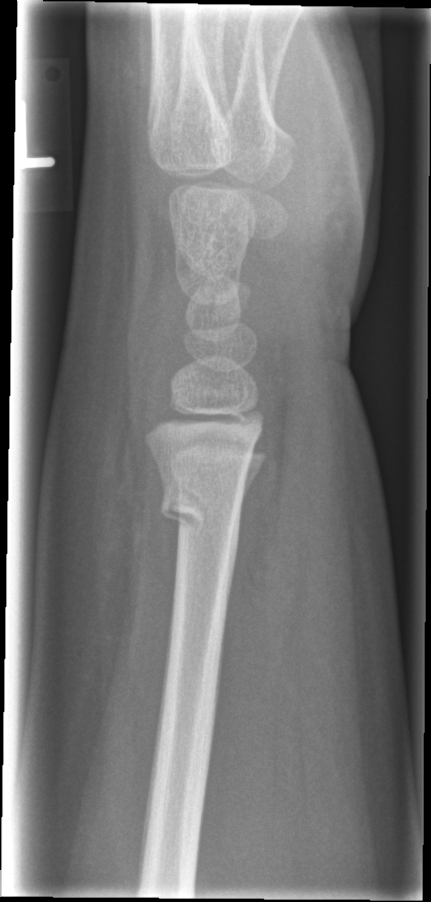

Lateral projection, left wrist X-ray, index exam, image 62.1 mm wide.
* Pixel coordinates, top-left origin, xyxy.
* AO code 23-M/2.1.
* Fx: [158, 472, 249, 557].
* Soft-tissue swelling: [53, 224, 172, 665].